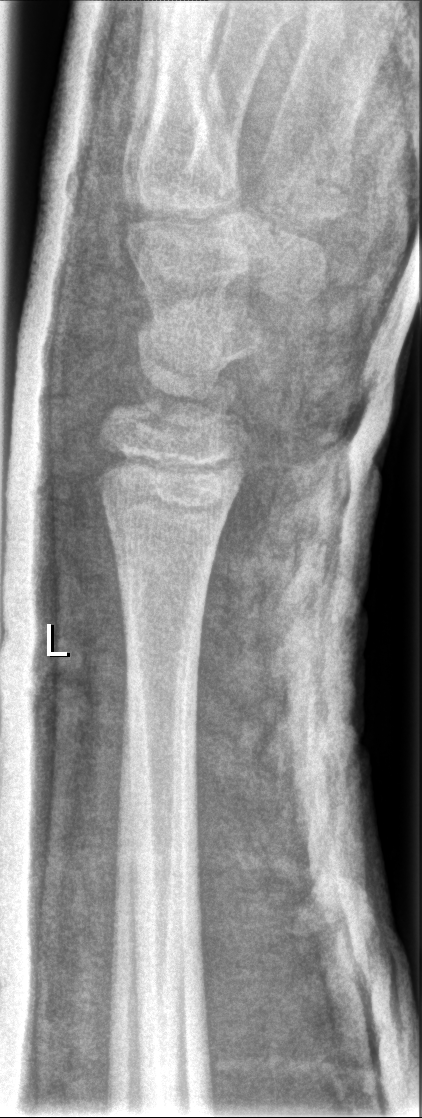 Lat; Lt wrist X-ray; age 13.2 y, male:
Fx identified at [x1=97, y1=396, x2=173, y2=469].